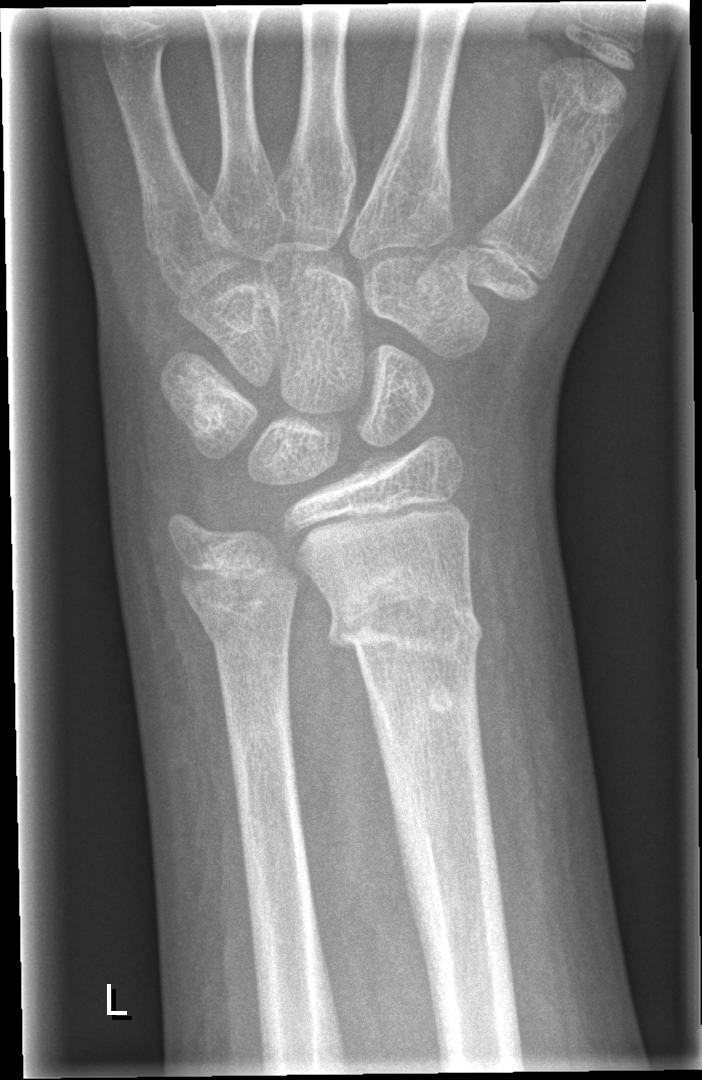

Frontal projection | left wrist X-ray | pediatric patient (male, age 13.3) | subsequent exam —
# boxes as x1,y1,x2,y2 (top-left / bottom-right, pixel units)
ao: 23-M/3.1
fracture: [327, 556, 487, 669], [192, 554, 301, 658]
osteopenia: present